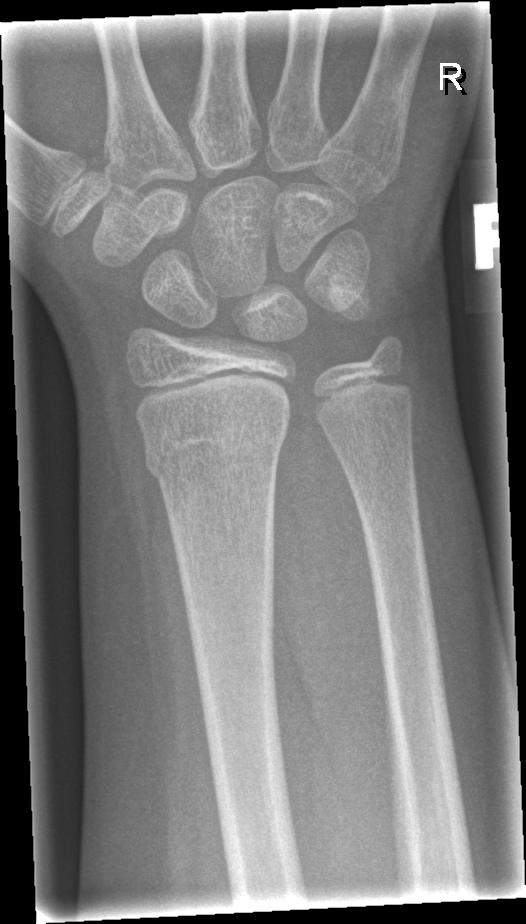 PA | right plain radiograph of the wrist | presentation radiograph
AO classification: 23r-M/3.1
fracture: (left=140, top=405, right=291, bottom=486)